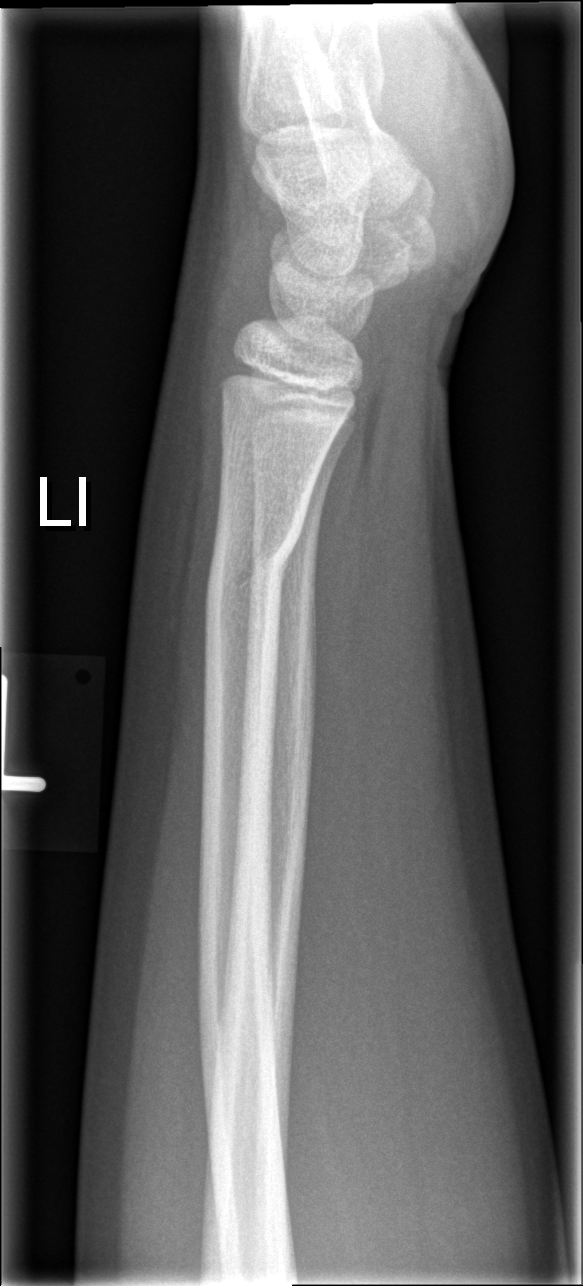
Lateral; L wrist plain film; 11.8y M; index exam; image size 583x1286:
- Bone fracture — (202, 510, 304, 618).
- AO code 23r-M/2.1.